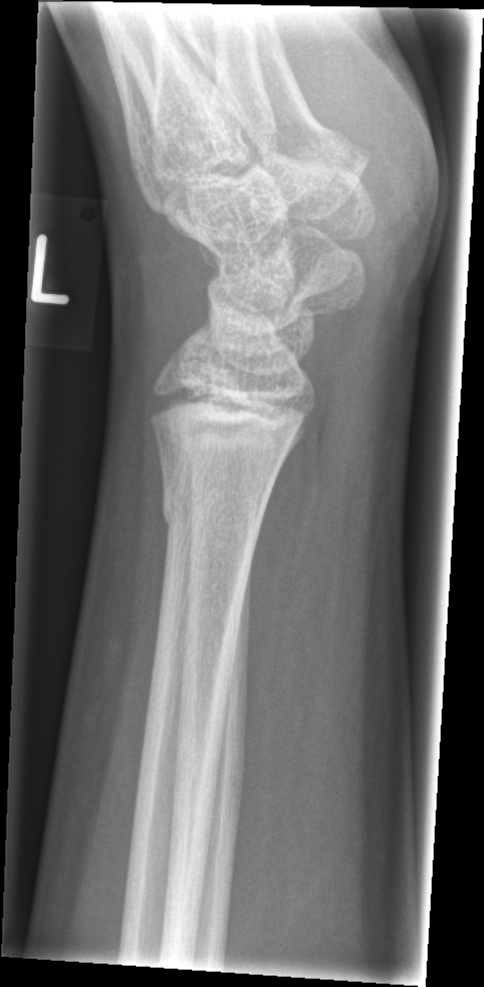 Lateral view, left wrist pediatric wrist radiograph, pediatric patient (male, age 14.2), detector: Siemens:
  # boxes as x1,y1,x2,y2 (top-left / bottom-right, pixel units)
  fracture: 1 @ (158, 479, 268, 549)